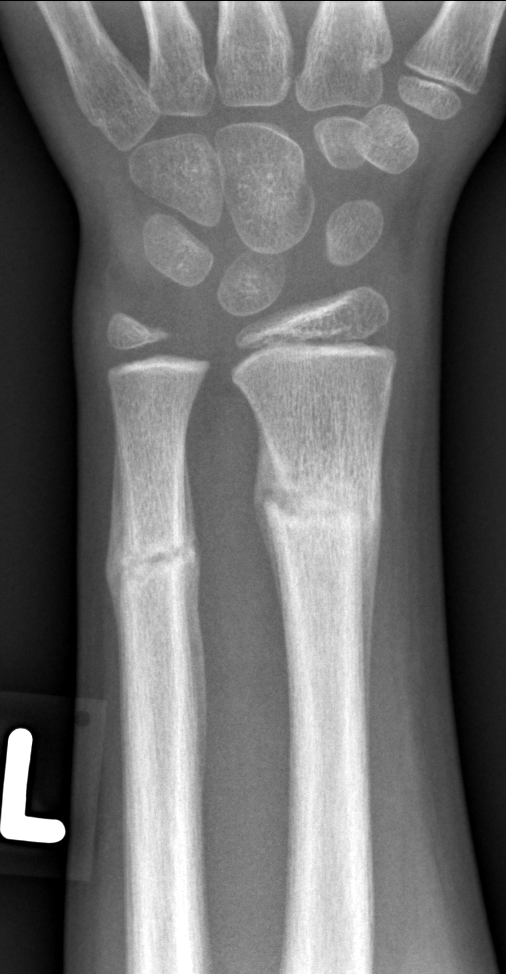 PA view · left wrist XR · pediatric patient (boy, age 8.4)
Q: Is there a fracture?
A: Fracture: bbox(261, 464, 385, 556) bbox(108, 532, 189, 592)
Q: Is there periosteal reaction?
A: Periosteal reaction: bbox(182, 455, 210, 832); bbox(354, 469, 383, 759); bbox(106, 435, 125, 678); bbox(263, 512, 289, 624)
Q: What is the AO/OTA classification?
A: AO/OTA classification: 23-M/3.1